Lateral view | L wrist X-ray | 4.8-year-old girl.

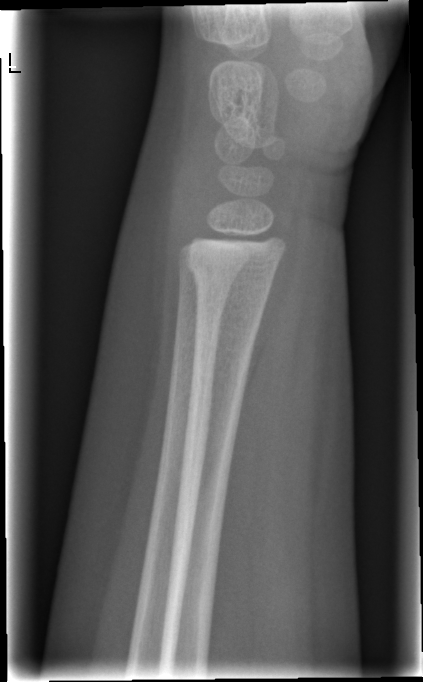

(coordinates are [x1, y1, x2, y2] in image pixels)
AO code: 23r-M/2.1
Fracture: [184, 250, 275, 319]